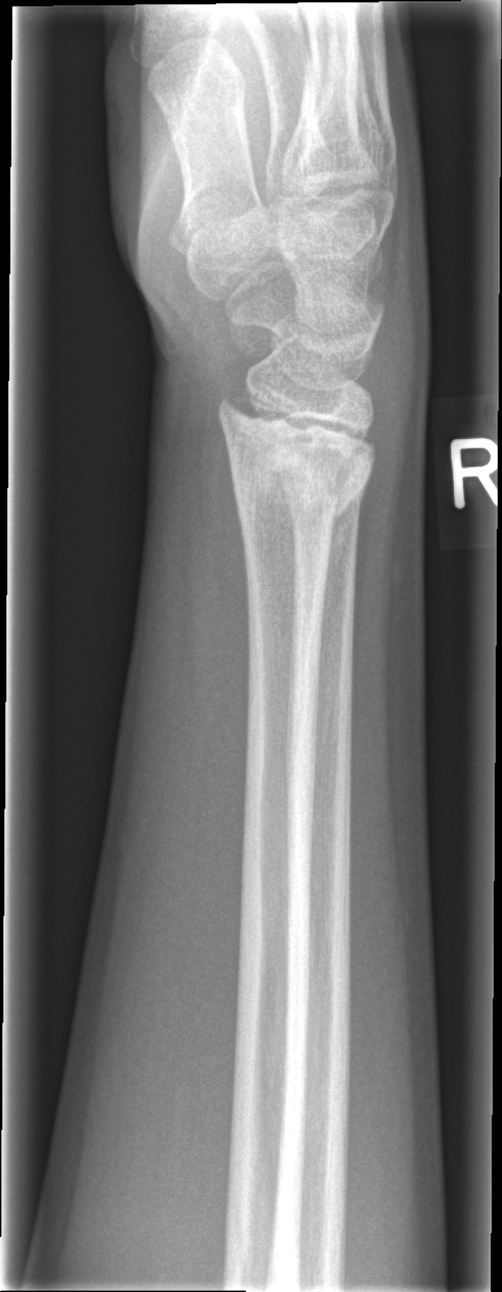
Lat, right wrist radiograph, Siemens
FINDINGS — AO/OTA classification: 23r-M/3.1. Bone fracture identified at <222,438>-<378,532>.